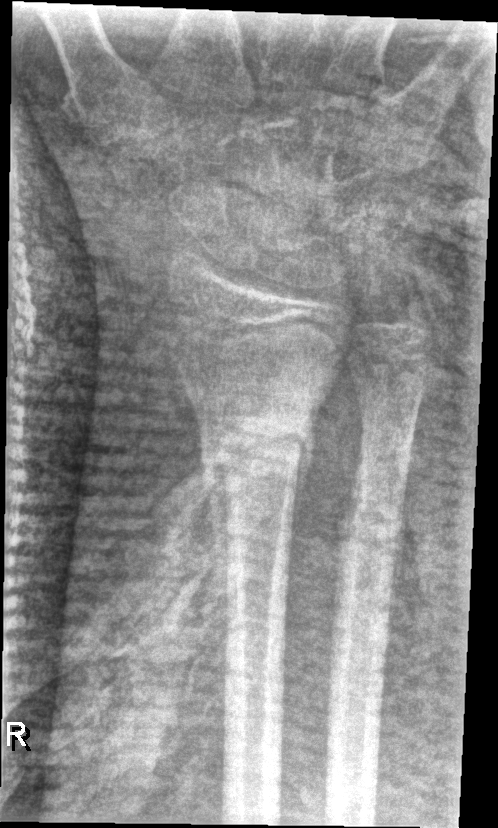

AP projection, Rt wrist radiograph, age 10.5 y, female, 498 by 828 pixels.
Coordinates are [x1, y1, x2, y2] in image pixels.
Fractures — [196, 410, 316, 490], [336, 500, 407, 570].
Periosteal reaction — [209, 456, 227, 592].
Fracture classified AO/OTA 23r-M/3.1; 23u-D/2.1.